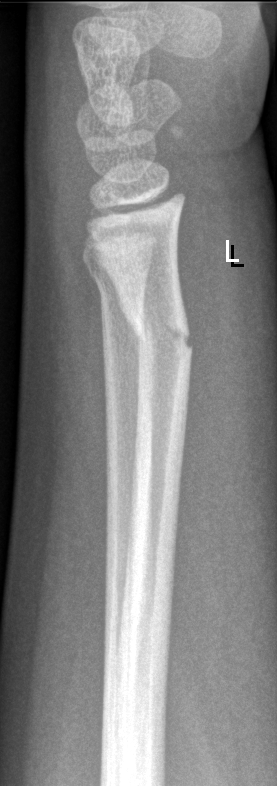 Lt pediatric wrist radiograph; lat view; pediatric patient (girl, age 6.4); index exam:
• Bounding boxes in image-pixel xyxy.
• AO/OTA classification: 23r-M/3.1; 23u-M/2.1.
• Bone fracture identified at (left=121, top=302, right=197, bottom=371); (left=79, top=244, right=153, bottom=302).